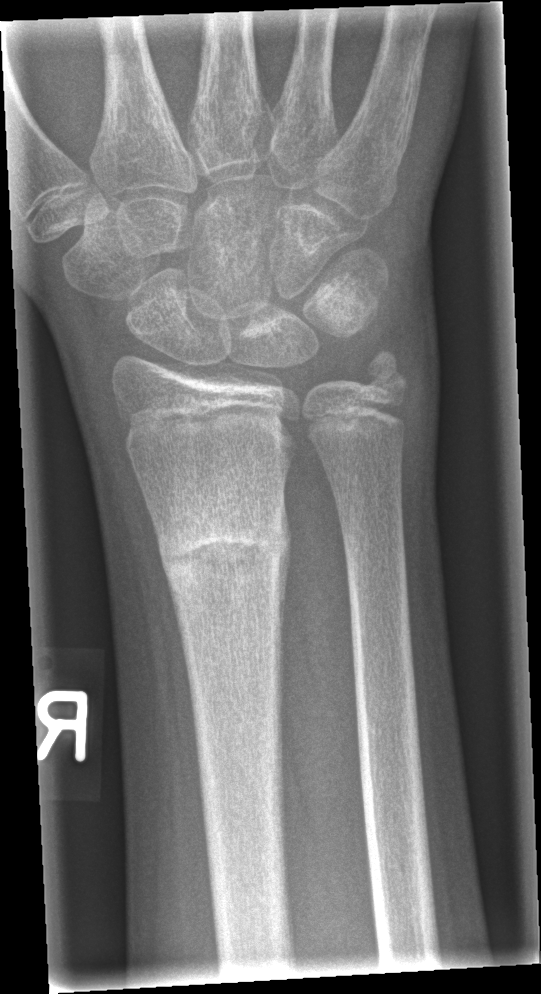 Frontal view · Rt wrist X-ray
- Decreased bone density (osteopenia).
- Fractures — (154, 521, 293, 581) (355, 344, 412, 403).
- Periosteal new bone identified at (277, 478, 293, 747).